Frontal view · left wrist radiograph · pediatric patient (female, age 7) · cast present
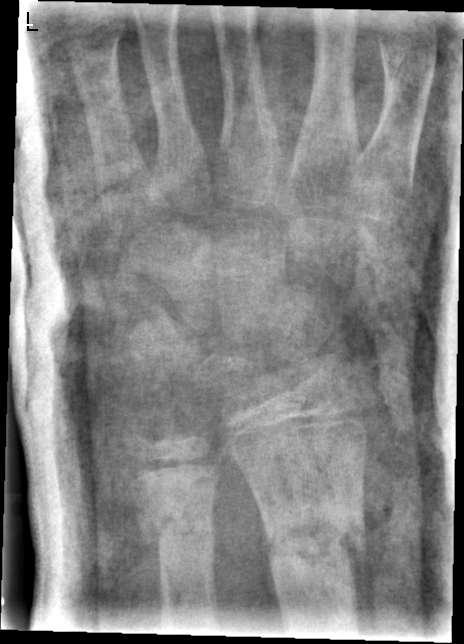

(coordinates are [x1, y1, x2, y2] in image pixels)
Q: AO code?
A: Fracture classified AO/OTA 23-M/3.1
Q: Is there a fracture?
A: Fx identified at 260 489 368 589 | 138 501 217 567